Rt pediatric wrist radiograph · PA/AP · image size 547x834 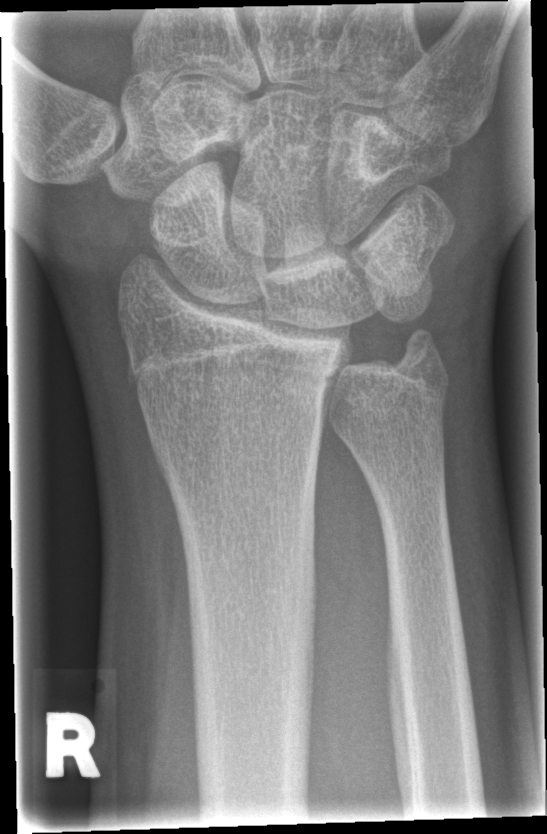

FINDINGS — Fracture: none labeled.